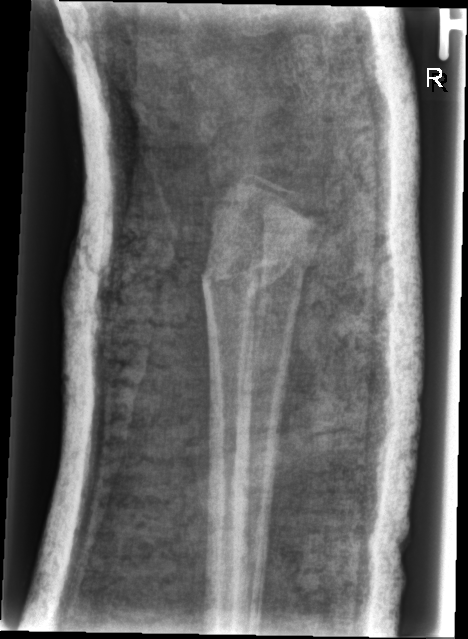

R wrist XR; lat projection; pediatric patient (boy, age 5.9); imaged through cast.
Boxes as x1,y1,x2,y2 (top-left / bottom-right, pixel units).
One bone fracture at [x1=196, y1=251, x2=297, y2=304].
AO/OTA classification: 23r-M/3.1.